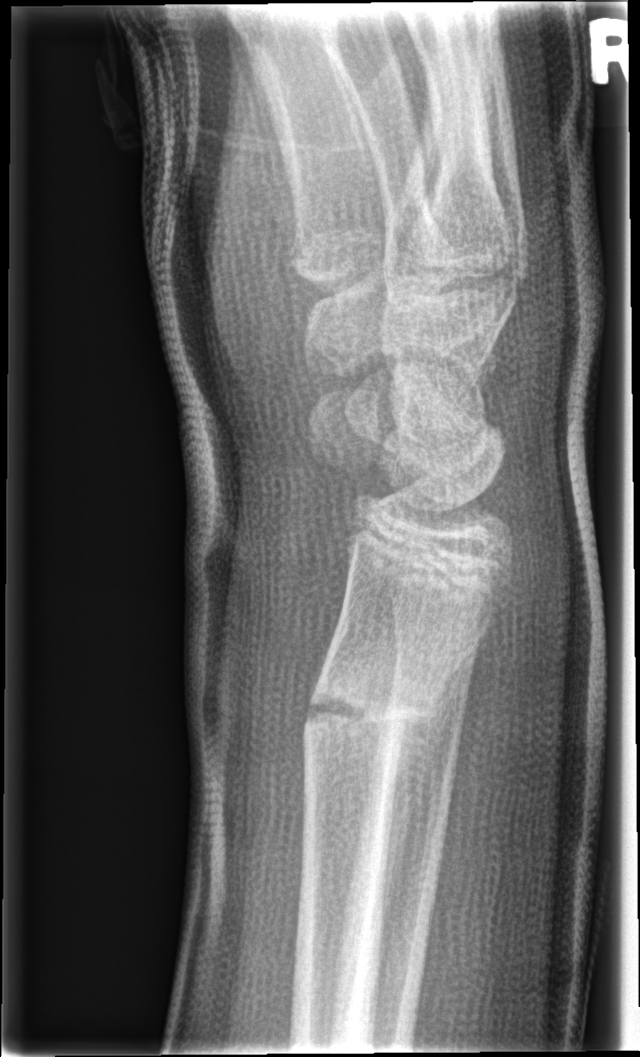 Lat · right wrist XR · follow-up study · cast present —
Findings: (coordinates are [x1, y1, x2, y2] in image pixels) AO code 23r-M/3.1; 23u-E/7. Bone fracture — <299,663>-<443,781>.